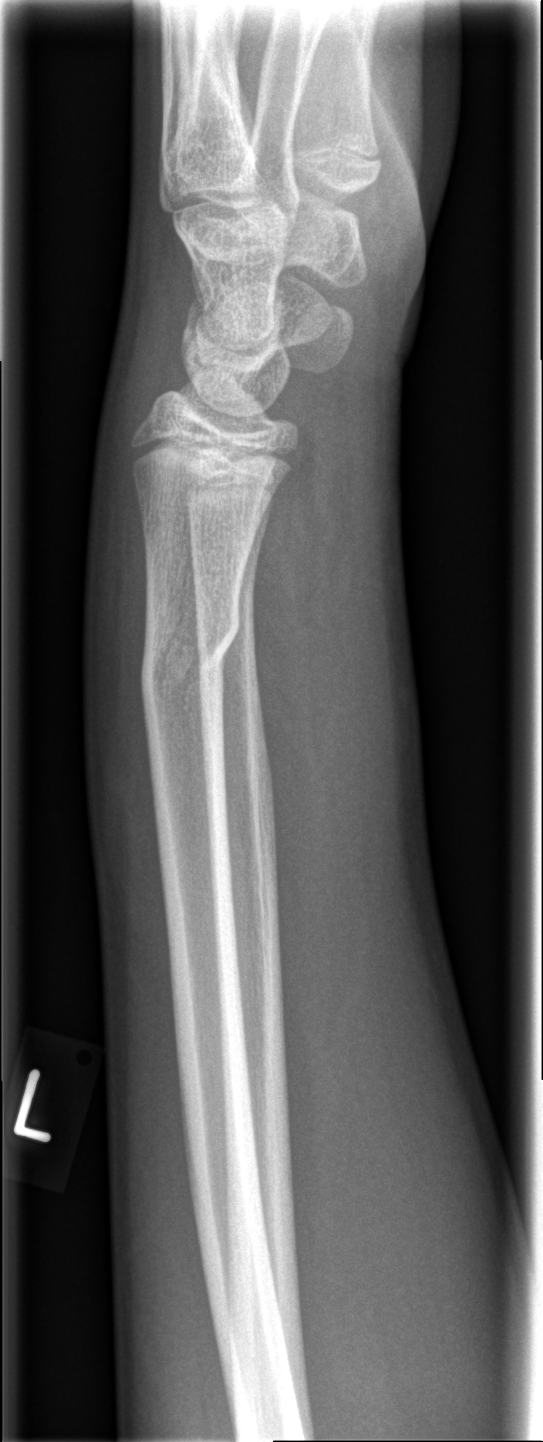 Left plain radiograph of the wrist · lateral · pediatric patient (girl, age 13.2) · initial study · 543x1442
{"ao": "23r-M/2.1; 23u-E/7", "fracture": "[x1=134, y1=599, x2=244, y2=709]", "pronatorsign": "1 @ [x1=248, y1=427, x2=357, y2=834]"}